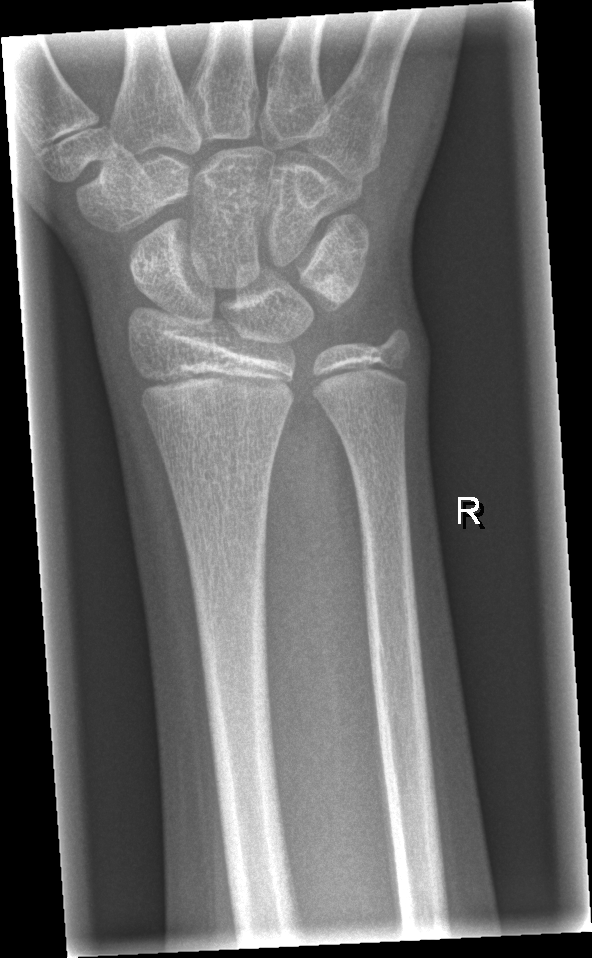
Frontal | right wrist radiograph
  fracture: none labeled